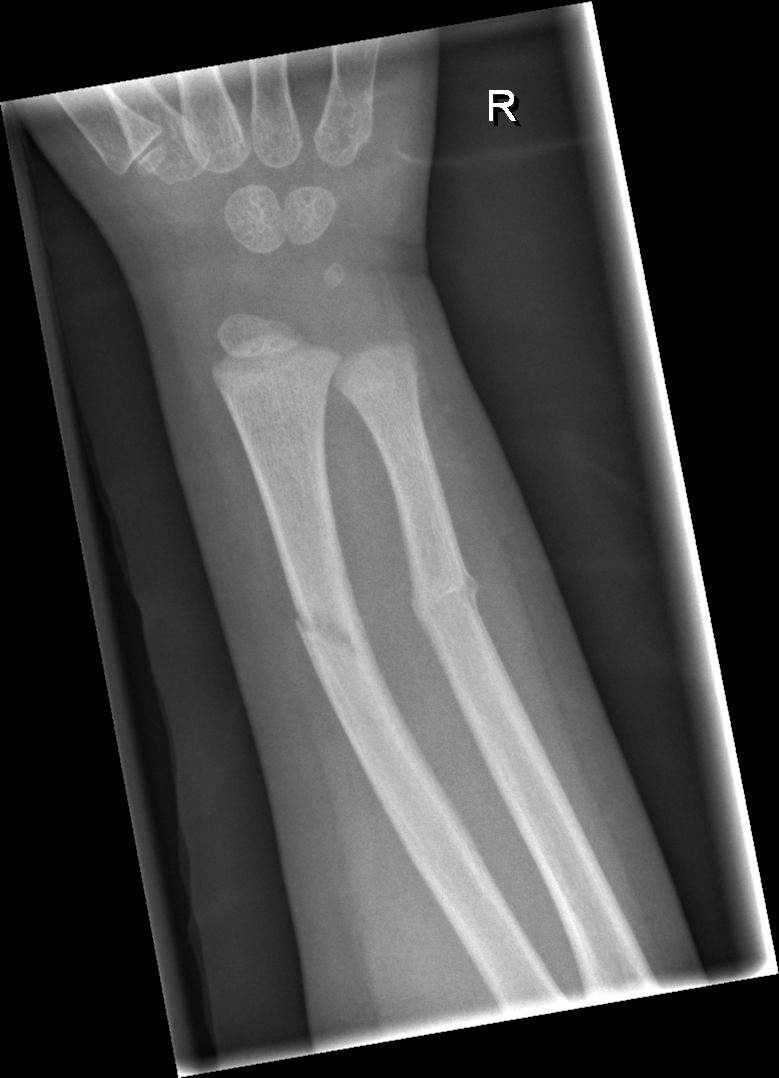

Right wrist radiograph · PA/AP projection · 4.1y M · initial study · Siemens · 112.2 mm image width · 779 x 1078 px —
(boxes as x1,y1,x2,y2 (top-left / bottom-right, pixel units))
AO/OTA: 22-D/2.1
Fx: 2 @ (left=404, top=563, right=488, bottom=625) (left=294, top=603, right=374, bottom=660)